R wrist radiograph | lat:

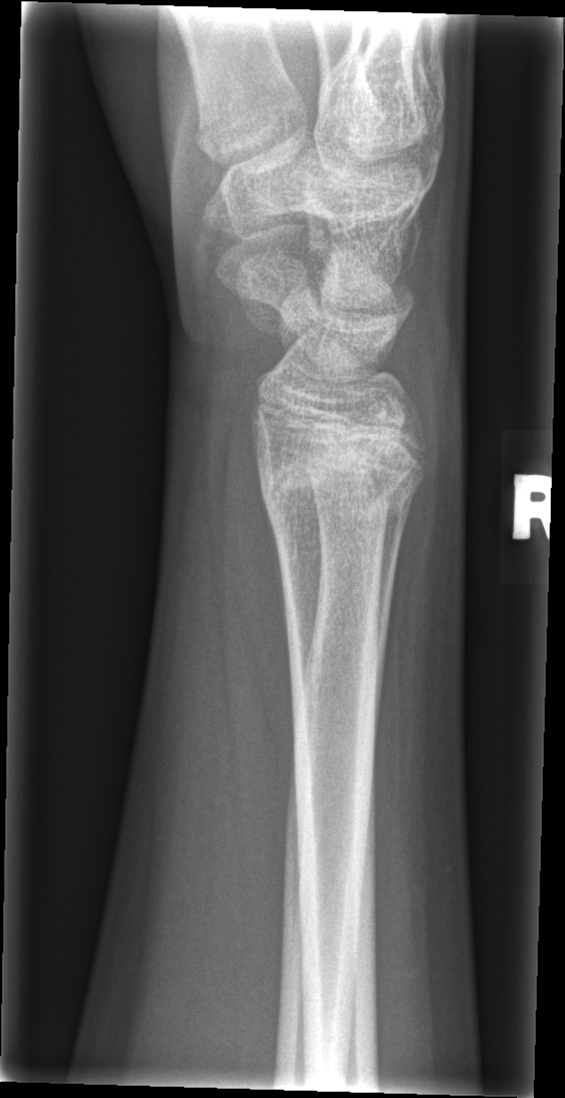
FINDINGS: (coordinates are [x1, y1, x2, y2] in image pixels) Bone fracture identified at (left=254, top=424, right=428, bottom=531).